Lateral view; Lt wrist radiograph; Siemens.

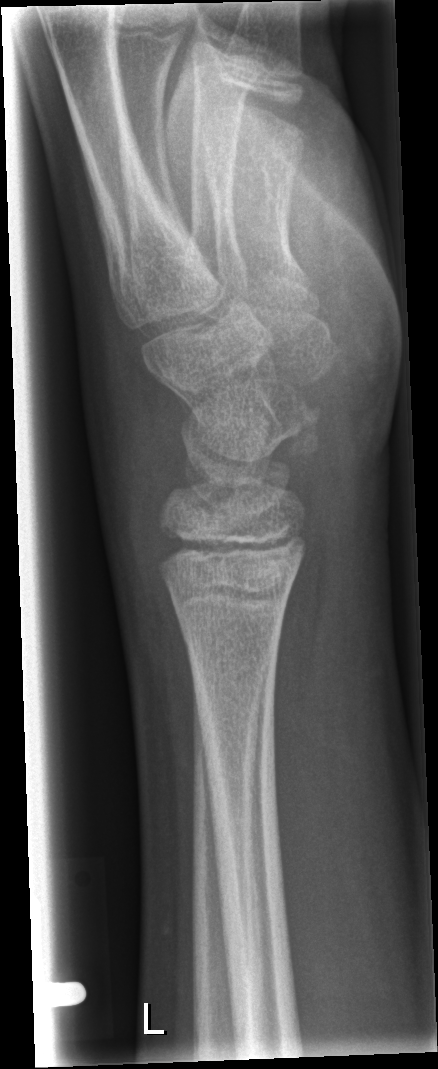 {"osteopenia": "present", "fracture": "present but not clearly seen in this view"}